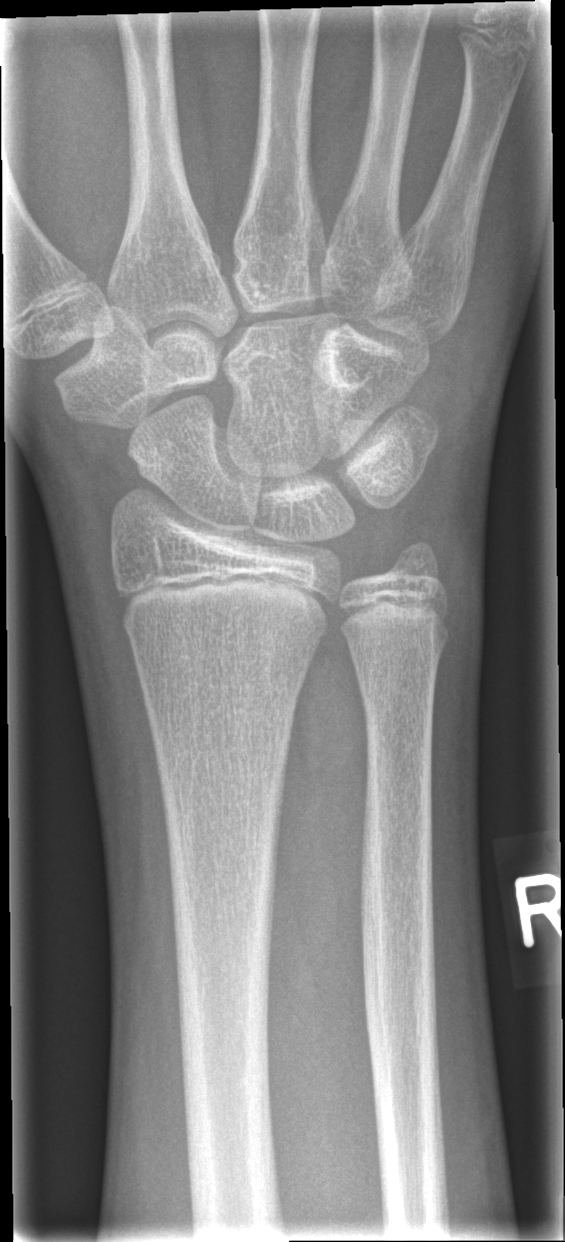 Posteroanterior; Rt wrist radiograph —
Fracture: none labeled